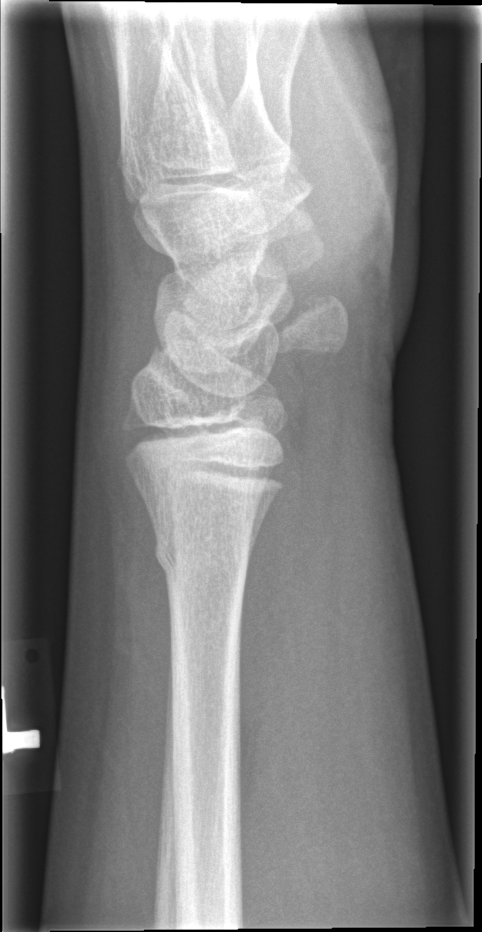 L pediatric wrist radiograph | lateral | 11.8y M | initial study | detector: Siemens —
Bone fracture identified at bbox(150, 523, 254, 581). AO/OTA classification: 23r-M/2.1.